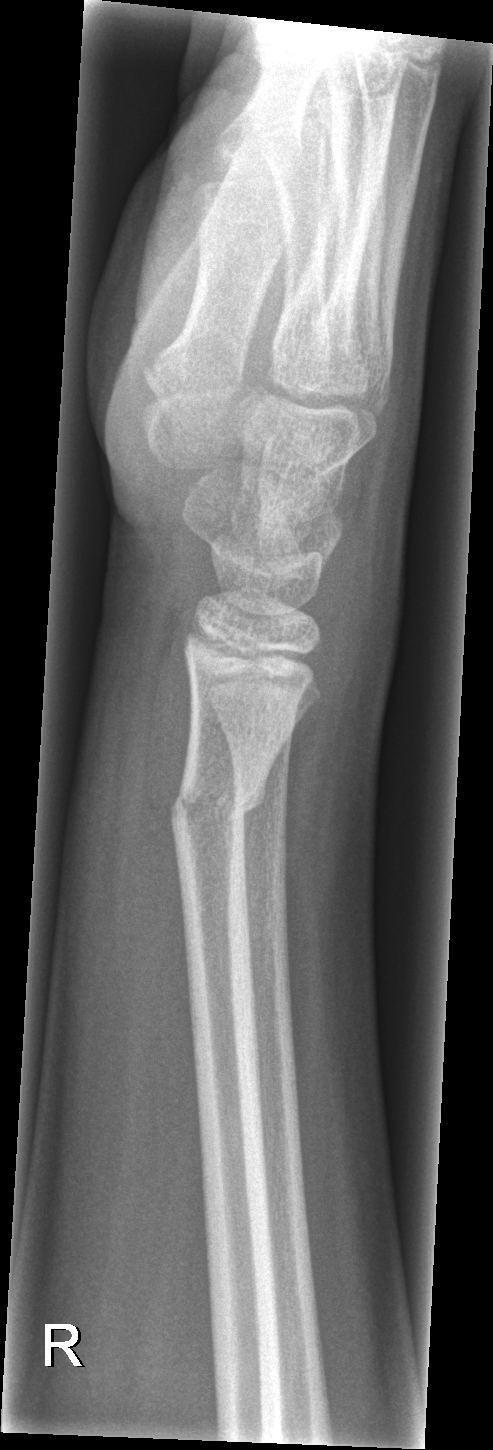 Lat view, right wrist XR, 11.7y M
Q: Any fracture seen?
A: Fracture: 164,770,273,854
Q: What is the AO/OTA classification?
A: Fracture classified AO/OTA 23r-M/3.1